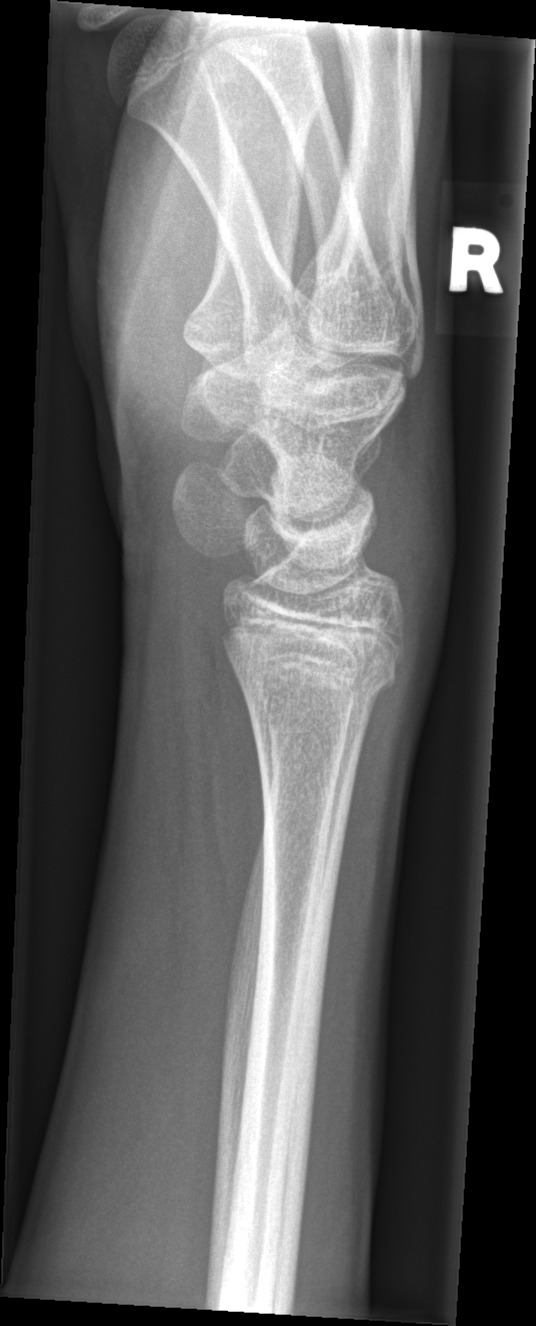
Rt wrist XR | lat view | acquired on Siemens:
• AO code 23r-M/2.1.
• One Fx at <227,649>-<402,721>.